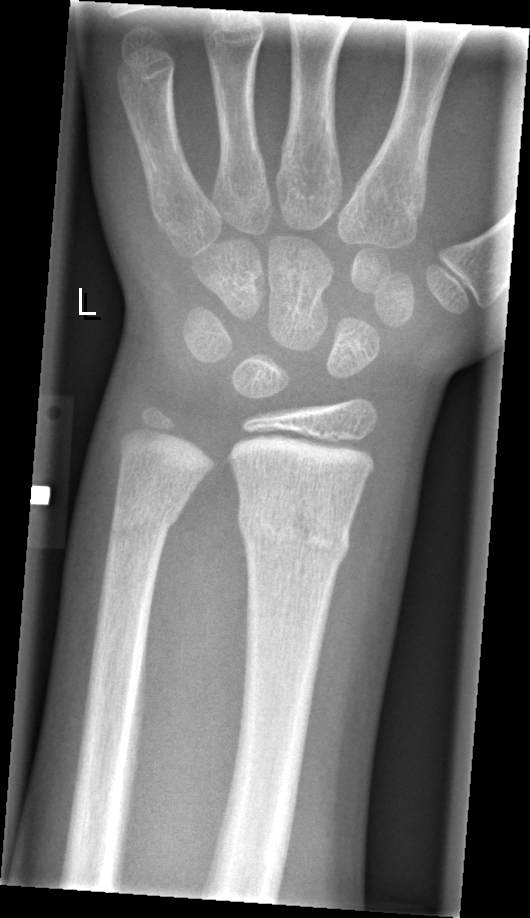 Left wrist XR | PA | index exam
* AO/OTA classification: 23-M/2.1.
* Fracture: bbox(236, 495, 352, 569) bbox(104, 499, 183, 544).